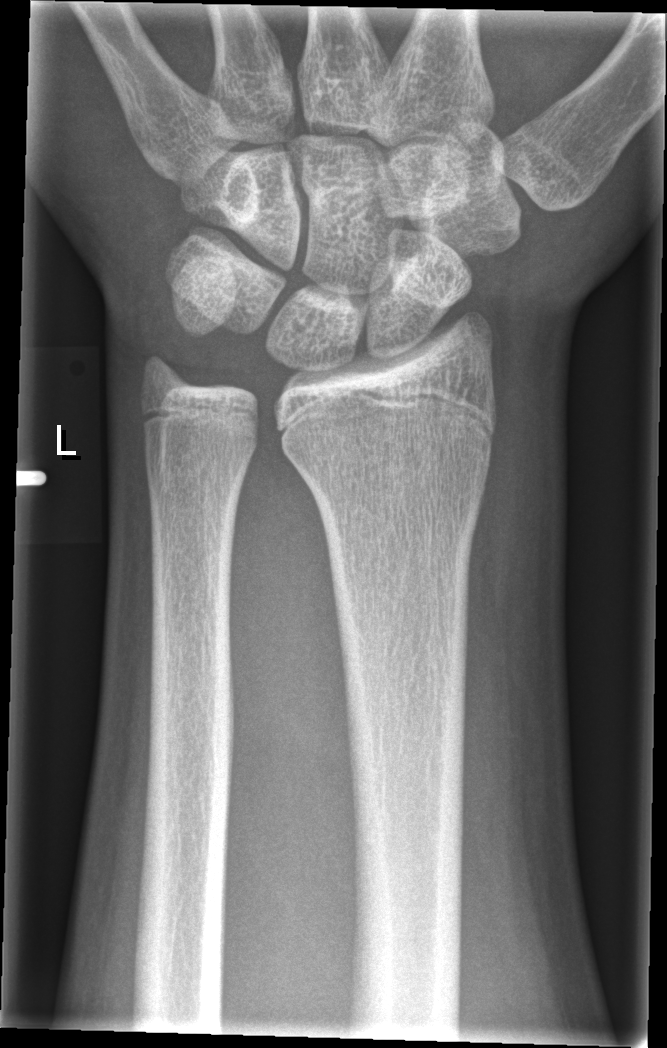
PA/AP projection · left wrist XR · presentation radiograph
FINDINGS: No fracture labeled.